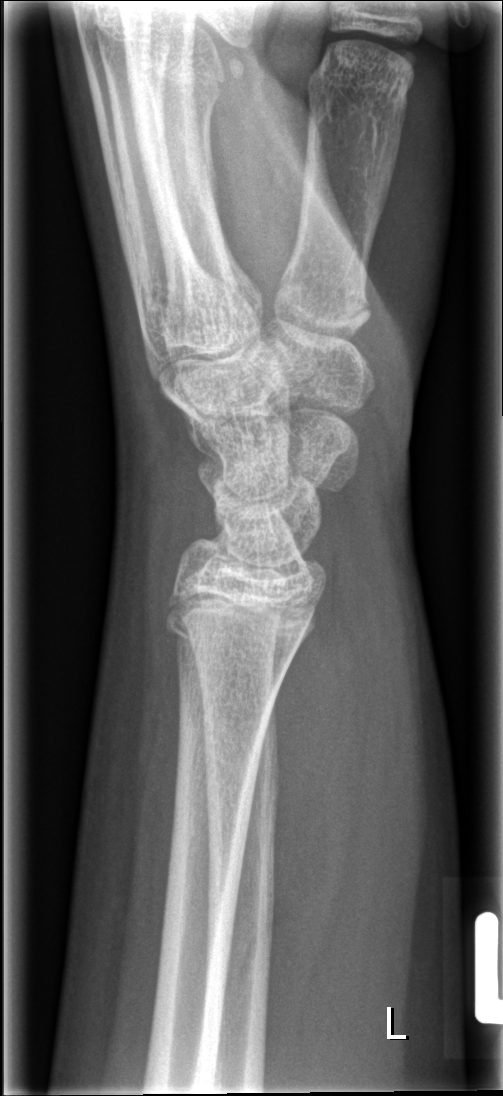

Lt wrist X-ray; lateral view; presentation radiograph.
FINDINGS — (pixel coordinates, top-left origin, xyxy) Pronator sign — [x1=260, y1=545, x2=374, y2=1070]. Fracture: [x1=162, y1=590, x2=310, y2=652].